Posteroanterior projection | R wrist XR | age 11.9 y, male
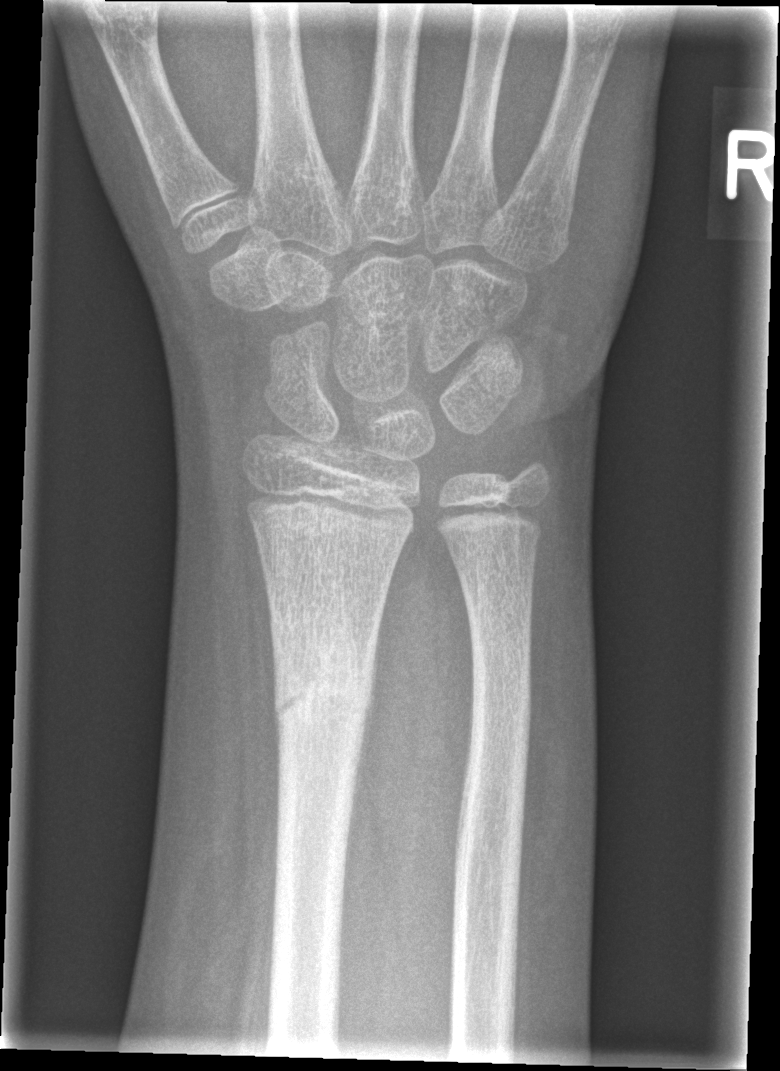
(coordinates are [x1, y1, x2, y2] in image pixels)
Q: Is there a fracture?
A: Bone fracture identified at (267, 614, 379, 743)
Q: AO code?
A: Fracture classified AO/OTA 23r-M/2.1
Q: Is there osteopenia?
A: Decreased bone density (osteopenia)